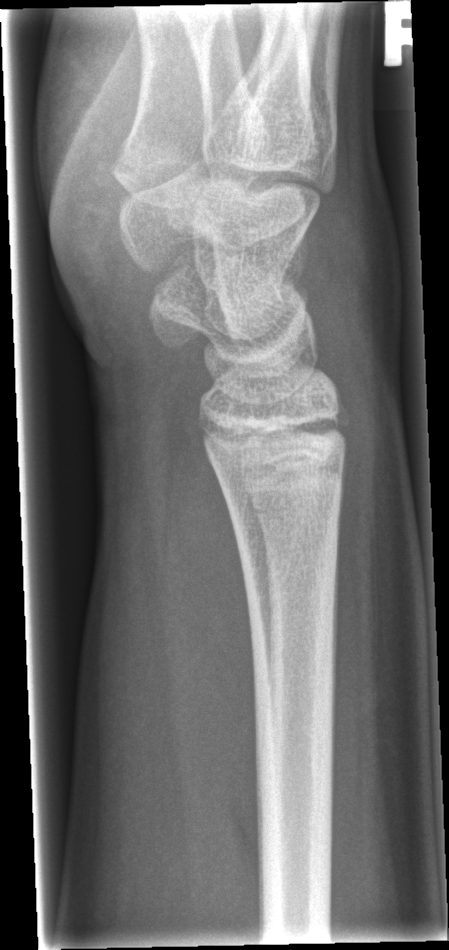
Lateral view · Rt wrist plain film · pediatric patient (male, age 12.8) · index exam · findings marked uncertain by the reading radiologist.
- Positive pronator fat-pad sign — 159,420,262,864.
- No fracture bounding box.